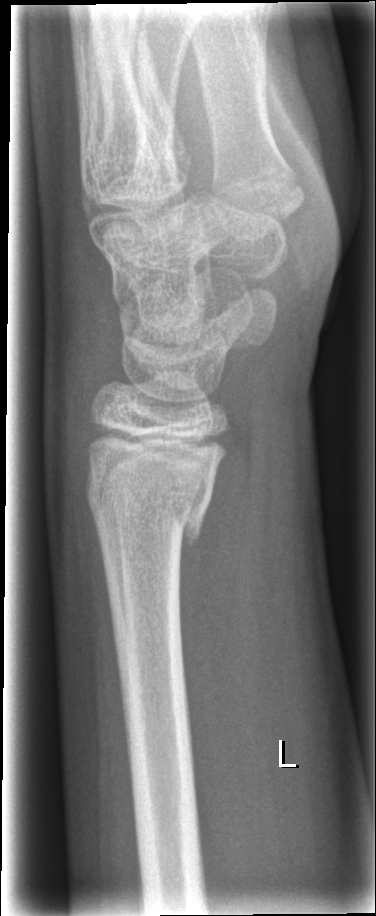 Left wrist XR · lateral view · 11.3y F · 376x916:
{
  "fracture": "1 @ [x1=81, y1=467, x2=220, y2=546]",
  "ao": "23r-M/3.1; 23u-M/2.1"
}